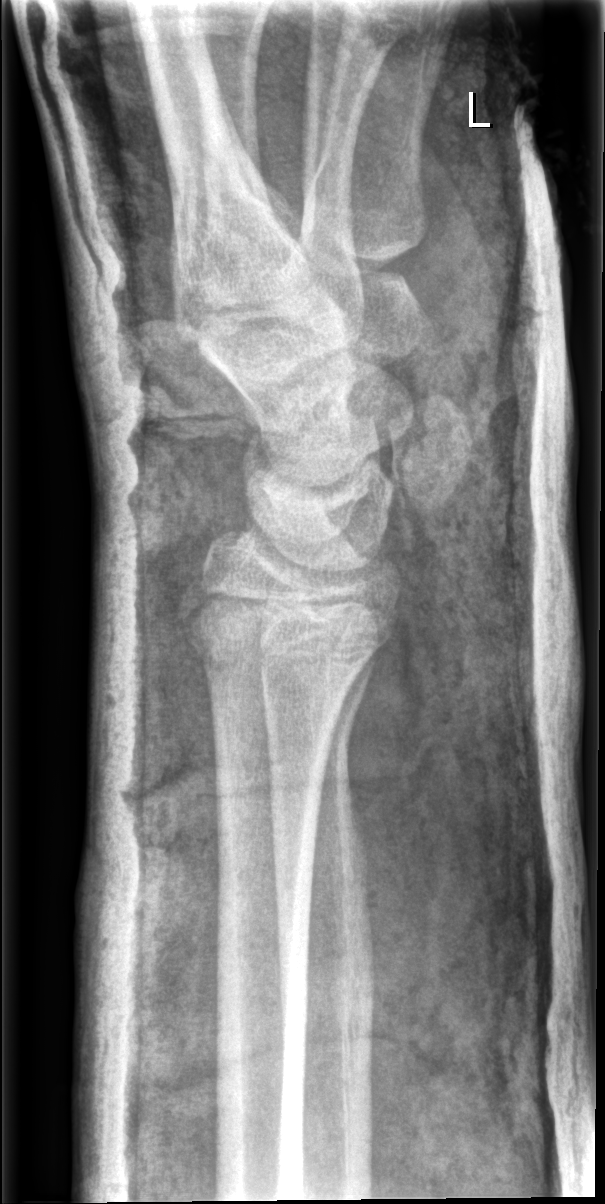
Left wrist radiograph | lat view | subsequent exam | cast in situ | Siemens
• One bone fracture at bbox(177, 576, 398, 674).